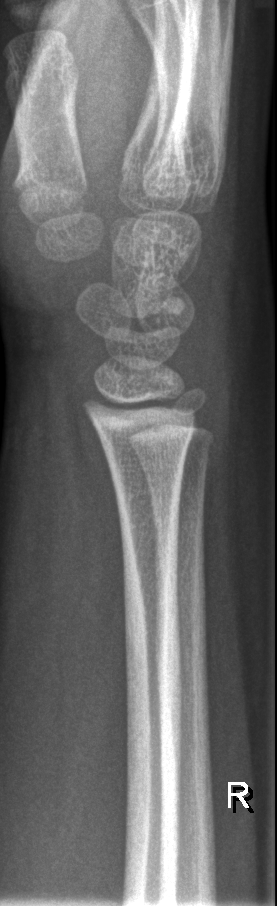
Lat | R wrist radiograph | 6.1-year-old girl —
Fracture: none labeled.